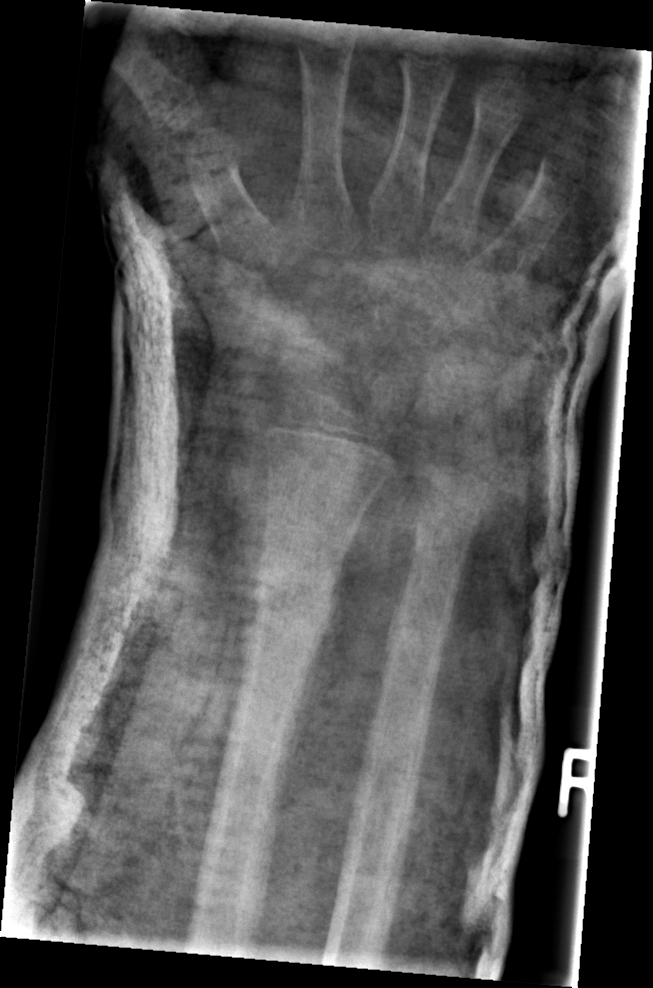

Frontal; R wrist XR; image width 94.0 mm.
AO classification = 23-M/3.1
Bone fracture = 2 @ (249, 570, 346, 636); (382, 603, 450, 658)